AP projection, Lt wrist radiograph, pediatric patient (male, age 13.2), subsequent exam, Siemens

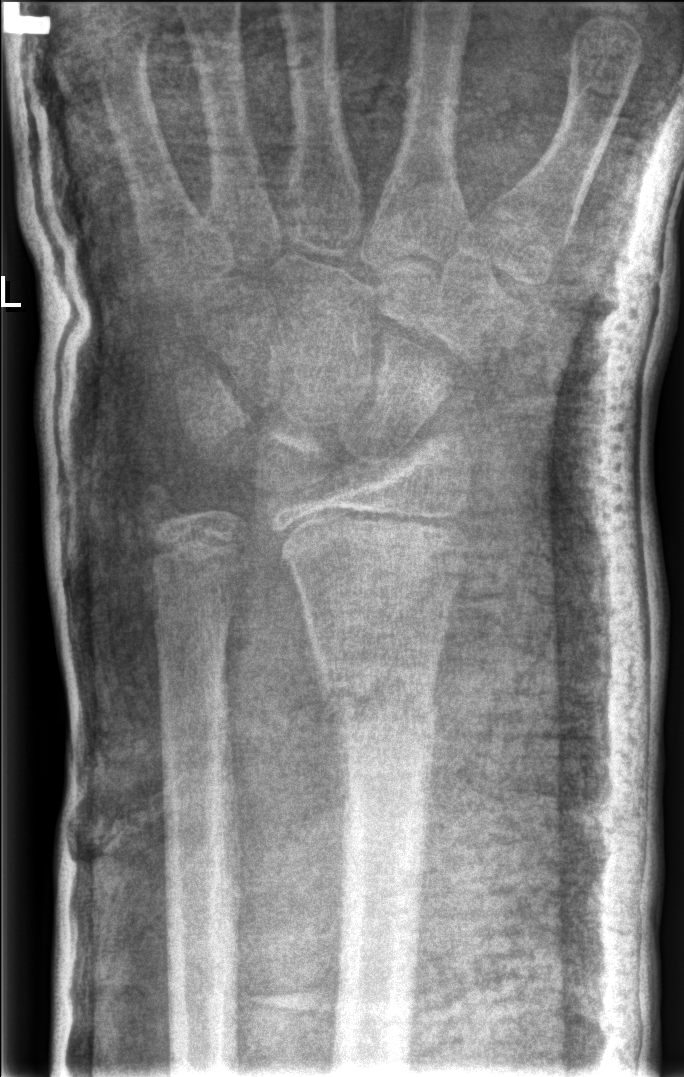

Coordinates are [x1, y1, x2, y2] in image pixels. Two bone fractures at bbox(317, 654, 440, 764) bbox(127, 473, 191, 535). AO code 23r-M/3.1; 23u-E/7.